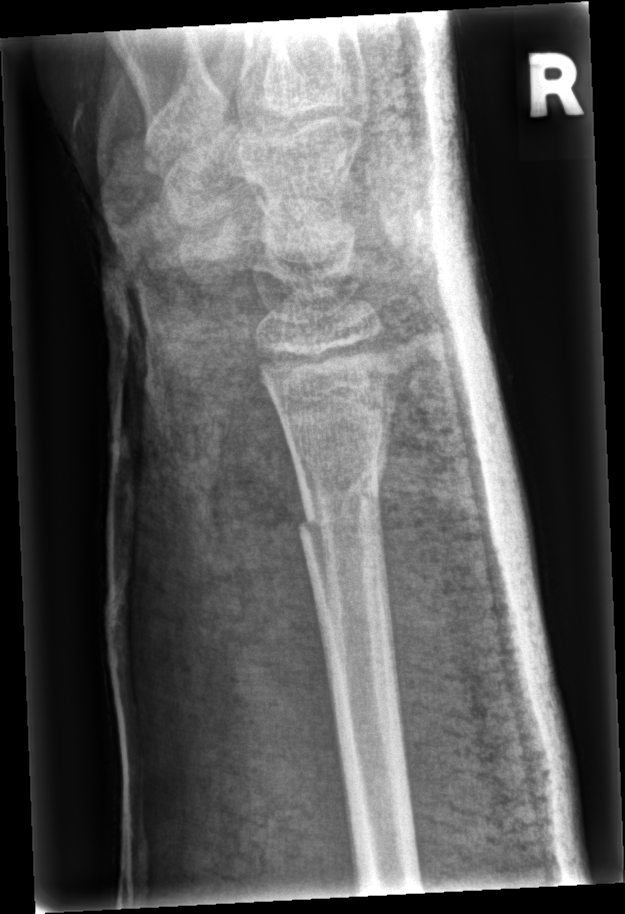

Lat view; right plain radiograph of the wrist; image width 90.0 mm; 625x914 —
Fx = 294 434 394 574
AO code = 23r-M/3.1; 23u-M/2.1